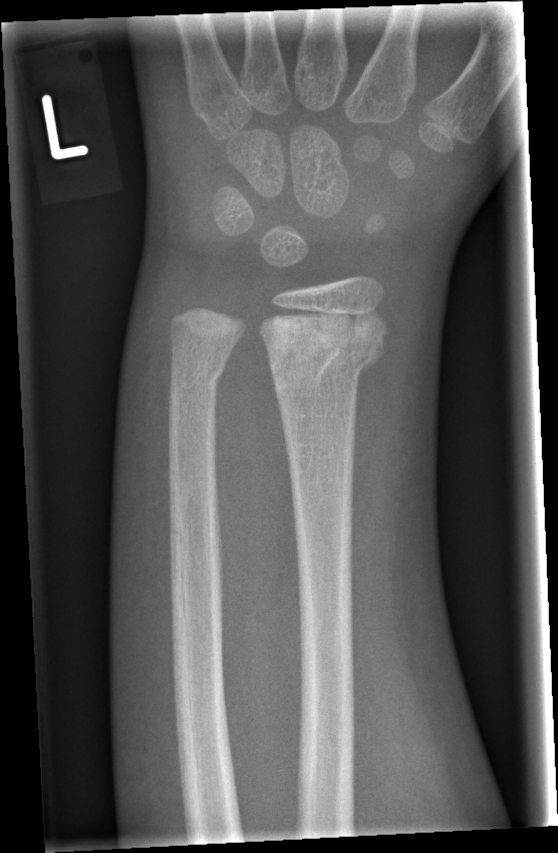

Frontal projection | left wrist X-ray.
Fx identified at [265, 319, 391, 397], [166, 347, 232, 402].